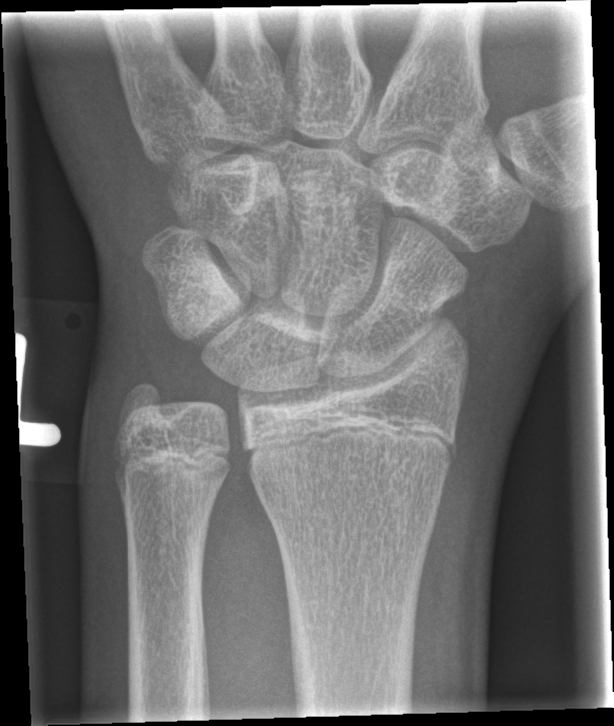
Left wrist pediatric wrist radiograph · frontal projection · 17.2y M · index exam · image width 88.4 mm · 614 x 726 px —
- Fx: none.